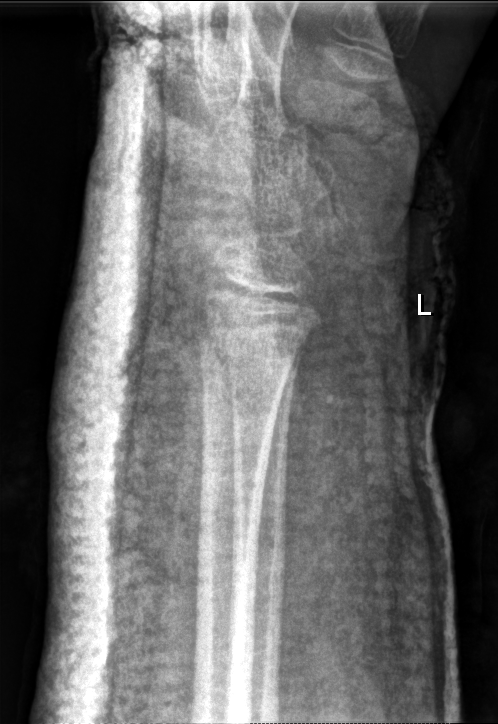 Lt wrist plain film; lat
Fx: present but not clearly seen in this view.
Fracture classified AO/OTA 23r-E/2.1.